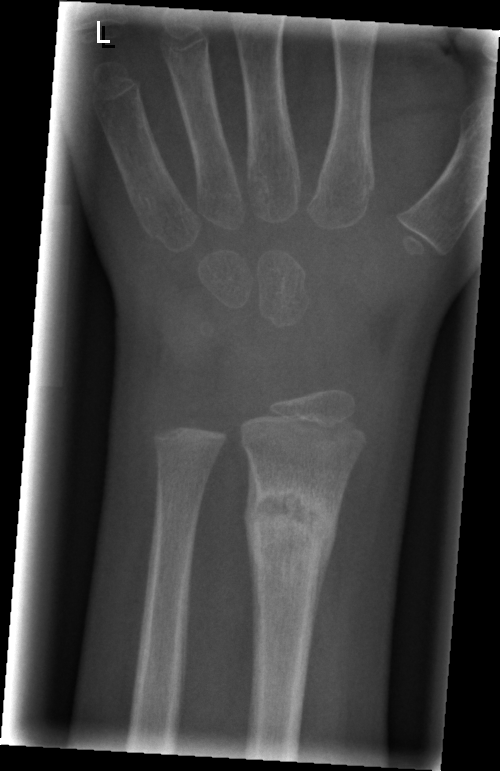
Frontal | L plain radiograph of the wrist —
periosteal reaction: bbox(312, 506, 339, 640), bbox(245, 457, 262, 659)
osteopenia: present
AO/OTA: 23r-M/3.1
fracture: 1 @ bbox(242, 482, 338, 570)